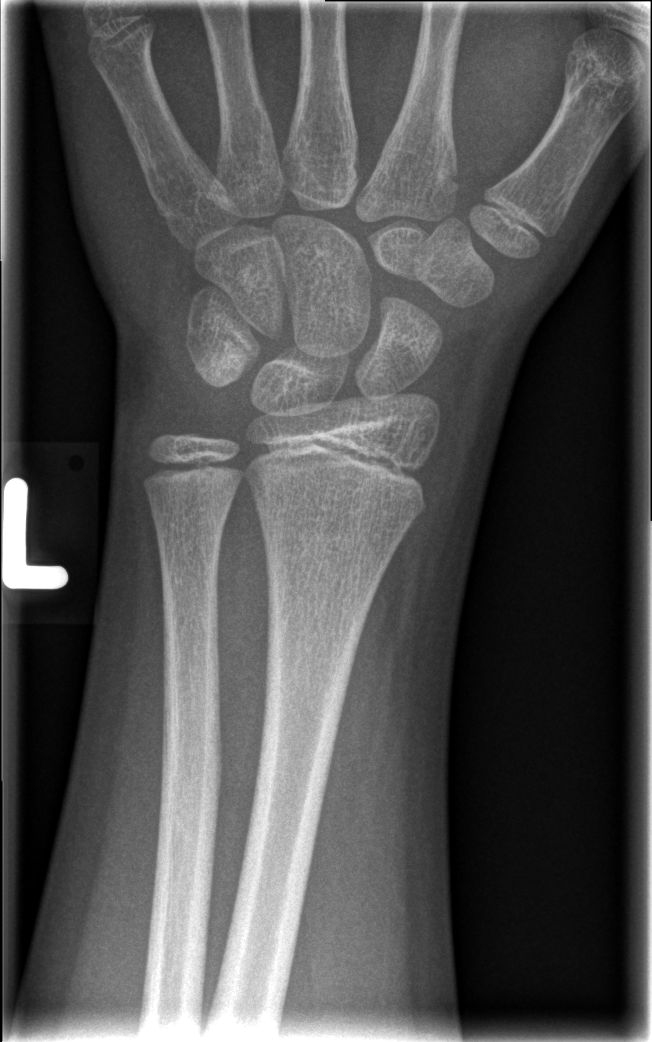 Left plain radiograph of the wrist, PA projection.
No fracture bounding box.